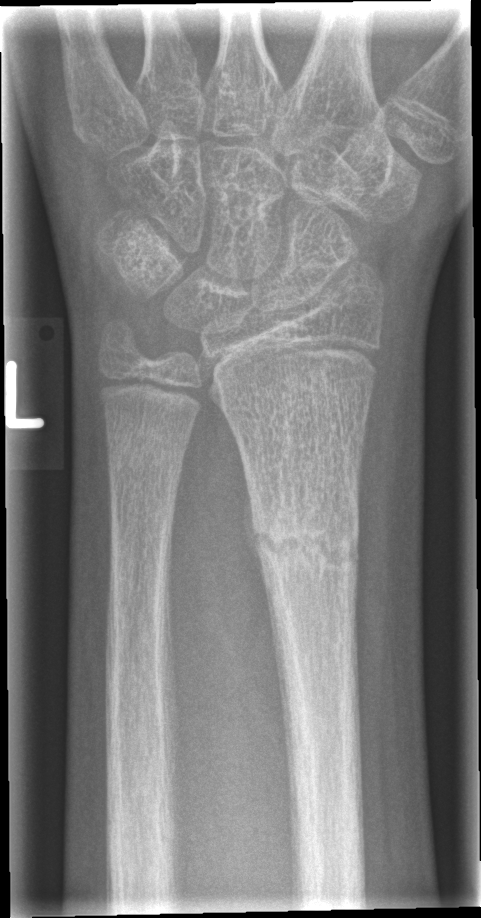

Left wrist X-ray; frontal view; age 11.4 y, girl; acquired on Siemens; image 69.3 mm wide:
(bounding boxes in image-pixel xyxy)
Osteopenia = present
AO/OTA = 23r-M/3.1; 23u-M/2.1
Fracture = 249 494 365 585; 102 415 189 476